Lat projection | right wrist X-ray | initial study | detector: Siemens —
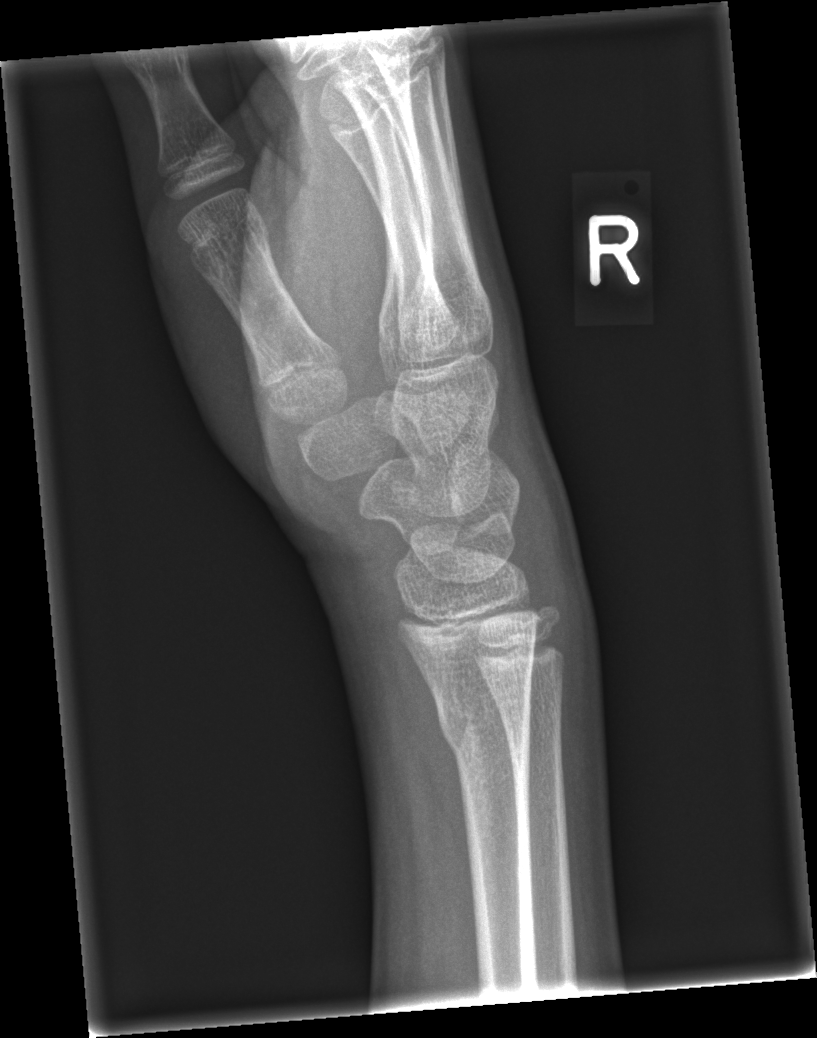 (pixel coordinates, top-left origin, xyxy)
Q: What is the AO/OTA classification?
A: AO code 23r-M/2.1
Q: Fracture present?
A: One fracture at 432 690 532 768